AP, Rt plain radiograph of the wrist, 10.7y F, image width 82.4 mm 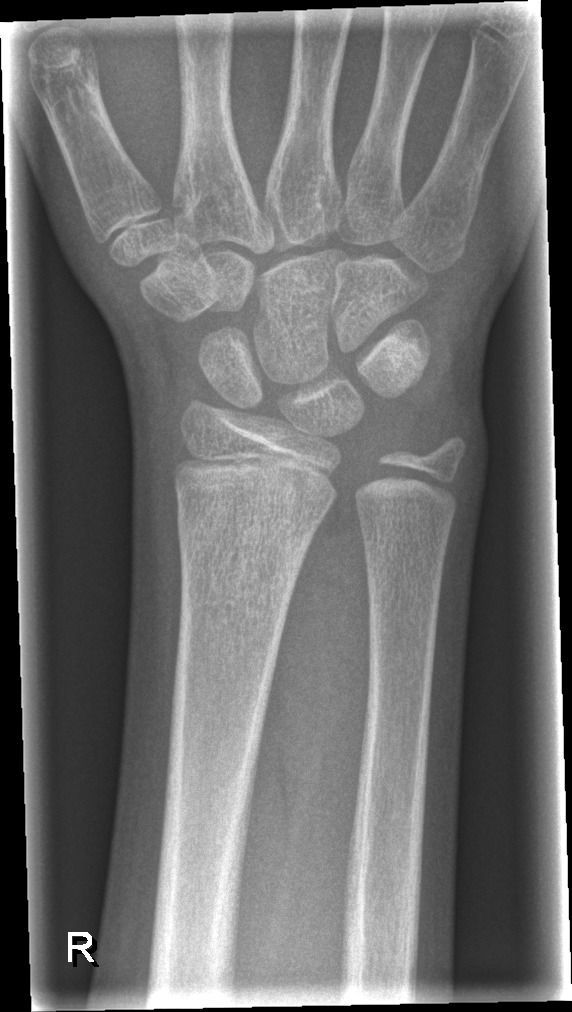
Findings: Fx identified at bbox(168, 491, 317, 577). Fracture classified AO/OTA 23r-M/2.1.